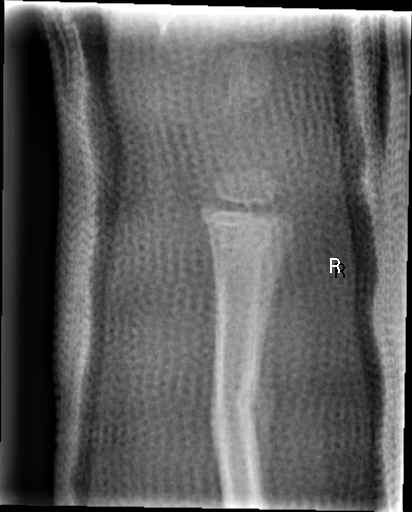
Rt plain radiograph of the wrist | lat view | follow-up.
(boxes as x1,y1,x2,y2 (top-left / bottom-right, pixel units))
Fracture: <202,377>-<268,432>